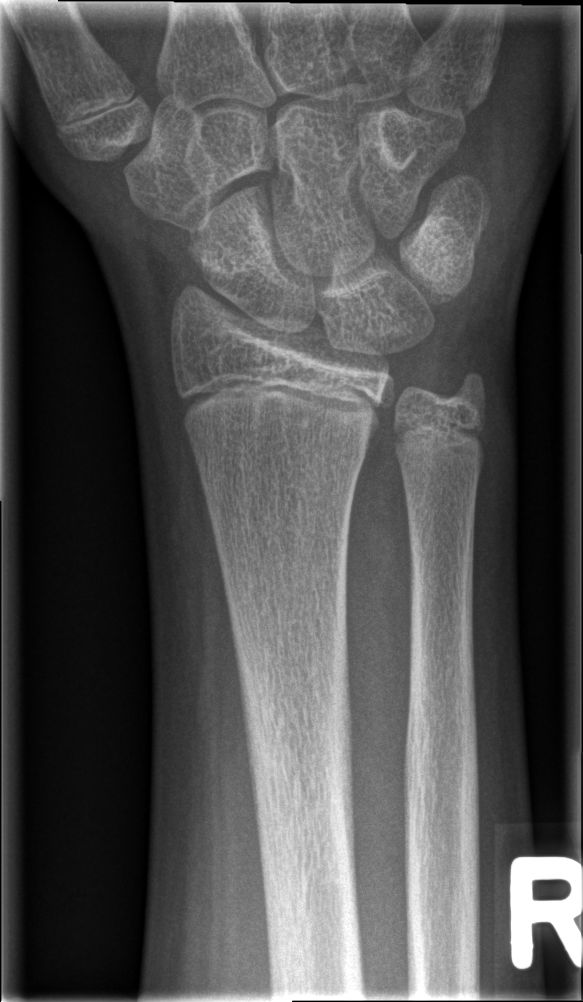

Rt wrist X-ray · PA/AP projection · pediatric patient (girl, age 12.4).
No Fx annotated.